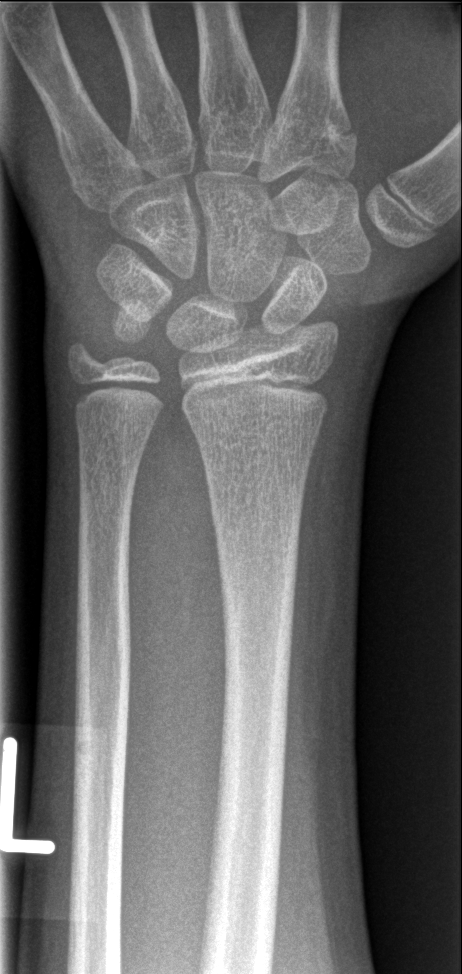
Lt wrist plain film, PA/AP, girl, 9.3 yo, 462x974
Fx: none.